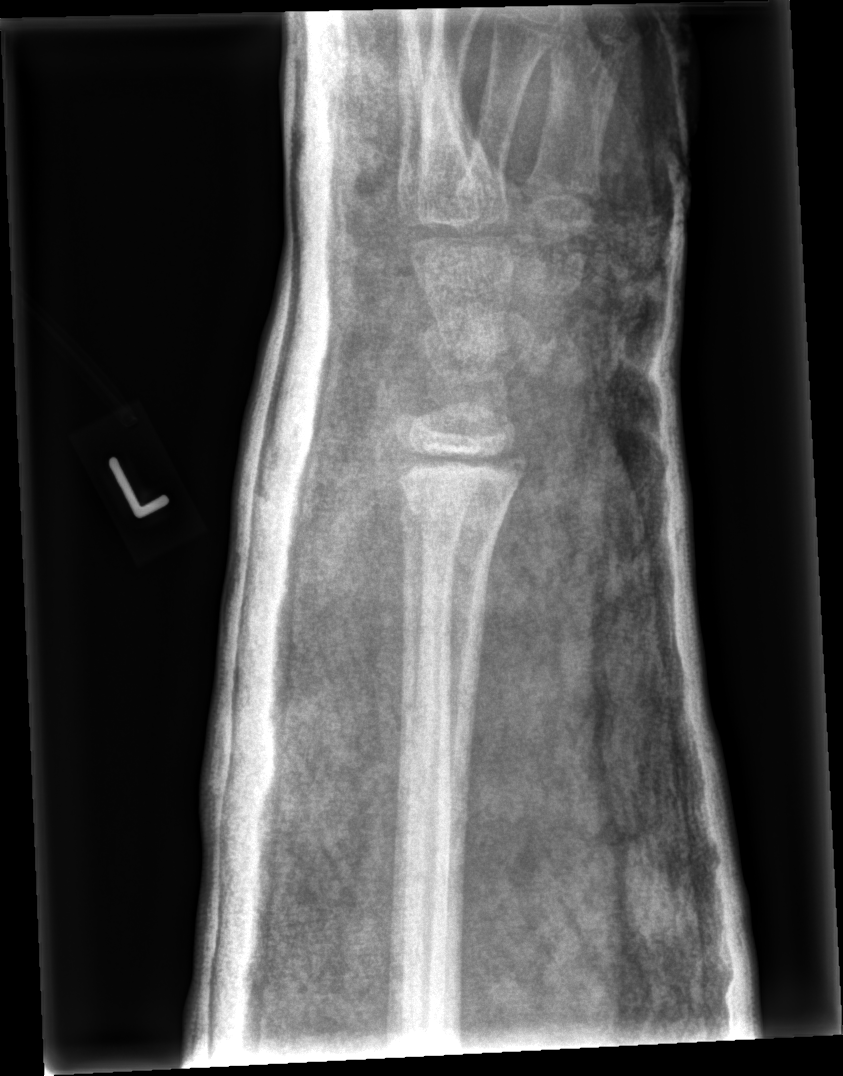
Lat, left wrist X-ray, pediatric patient (boy, age 10.5), follow-up, cast in situ, 843x1076:
FINDINGS: Fx identified at [402, 483, 515, 562].